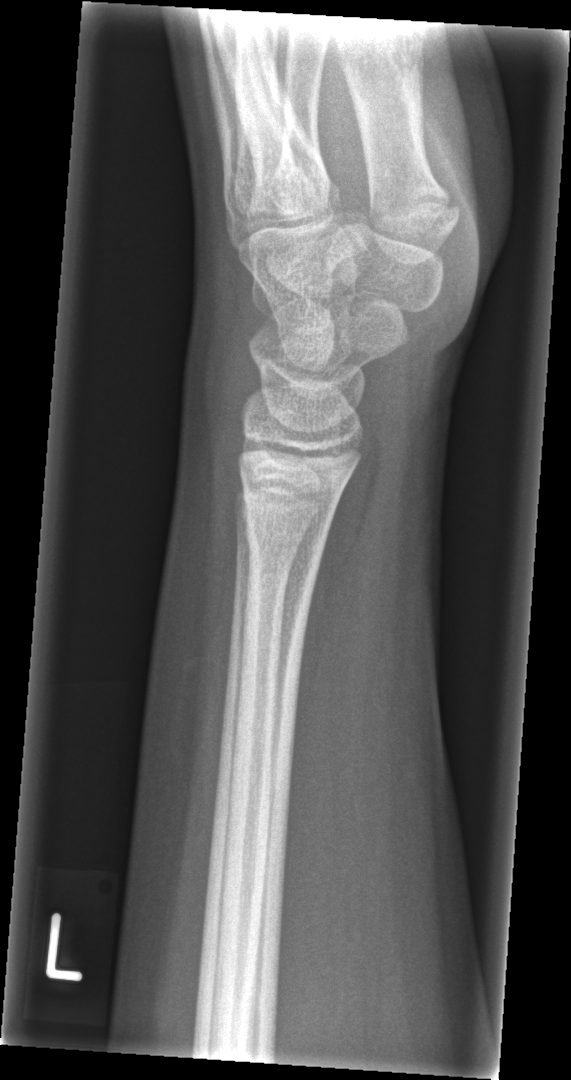
L wrist XR; lat projection; 10.5-year-old female; image 82.2 mm wide:
ao: 23r-M/2.1
fracture: 1 @ [241, 501, 335, 564]